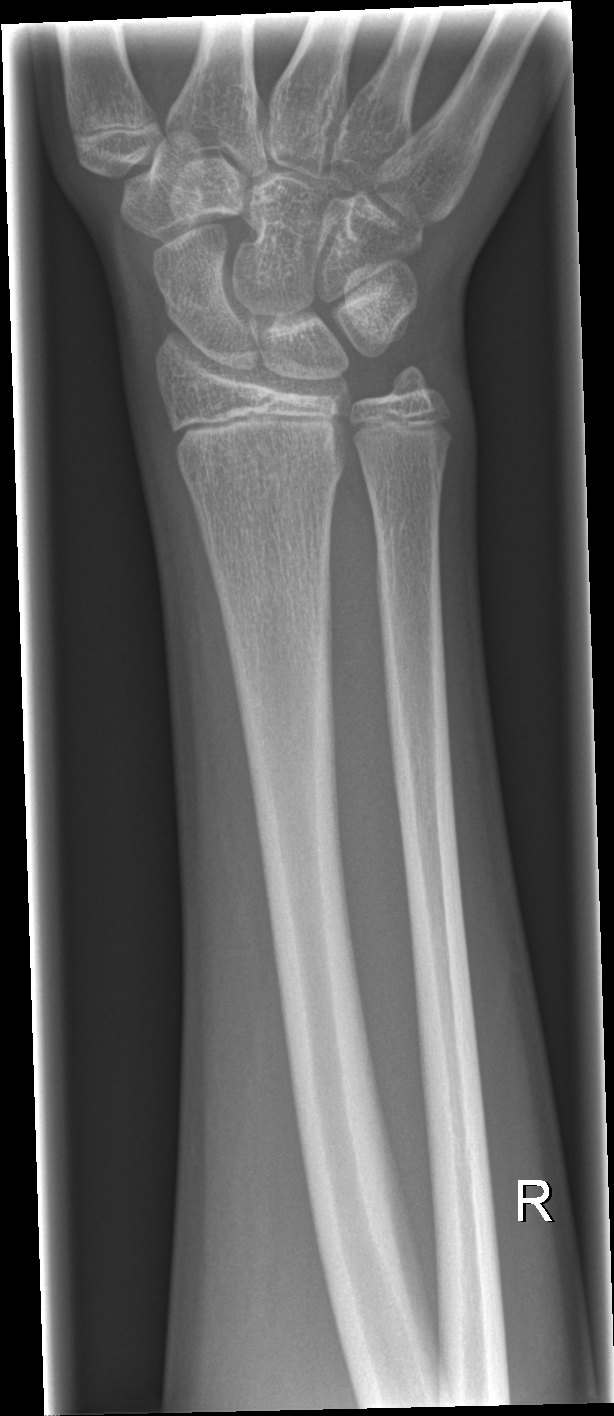
AP | R pediatric wrist radiograph | 88.4 mm image width | 614 x 1416 px —
Fx = present but not clearly seen in this view